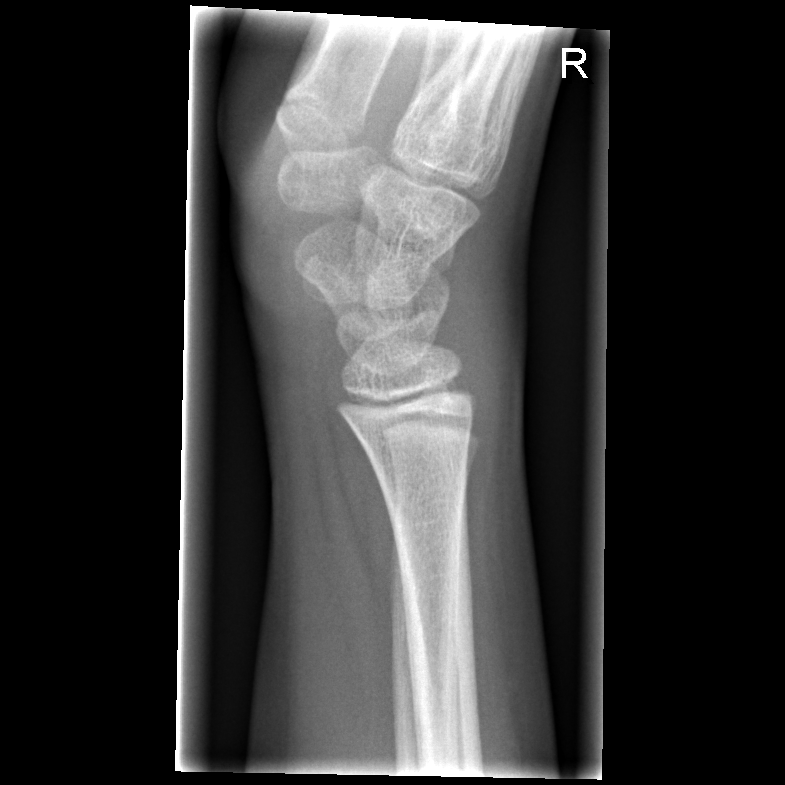 Lat projection | Rt wrist X-ray | presentation radiograph | 112.3 mm image width —
  fracture: none labeled